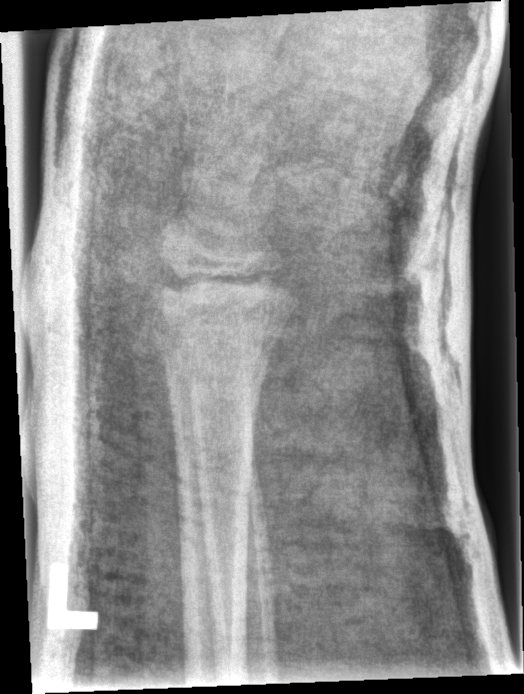
Lt wrist plain film · lateral projection · 11.1-year-old male · image width 75.5 mm.
fracture: present but not clearly seen in this view